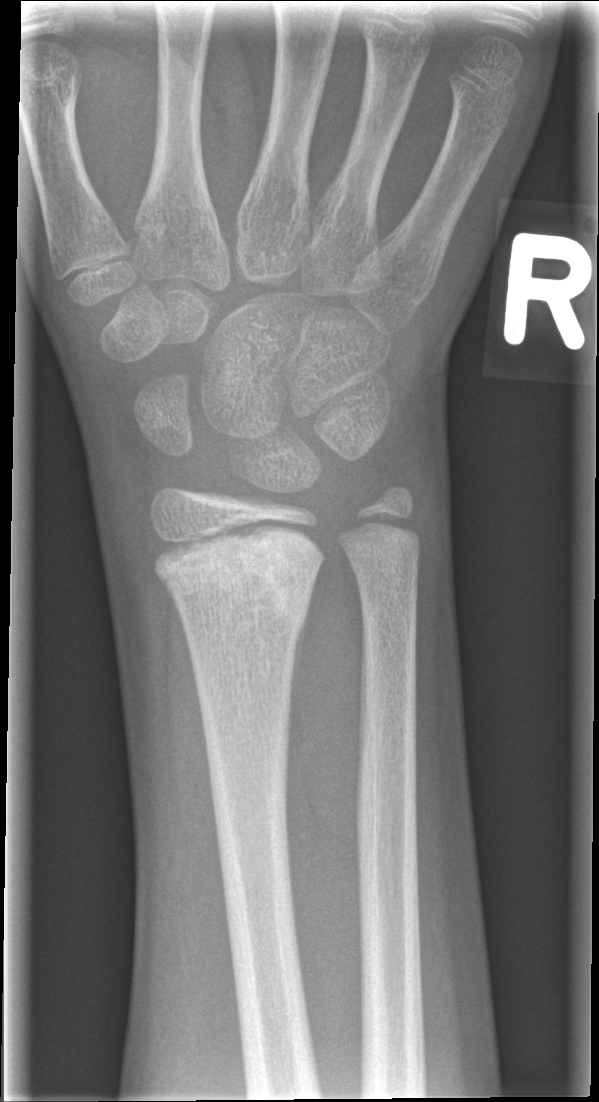
R wrist plain film; posteroanterior view; 10.4-year-old boy; Siemens; 599 by 1102 pixels:
Findings: Fx — 151,522,318,635. Fracture classified AO/OTA 23r-E/2.1.